Posteroanterior projection, right wrist XR, female, 11.2 yo:
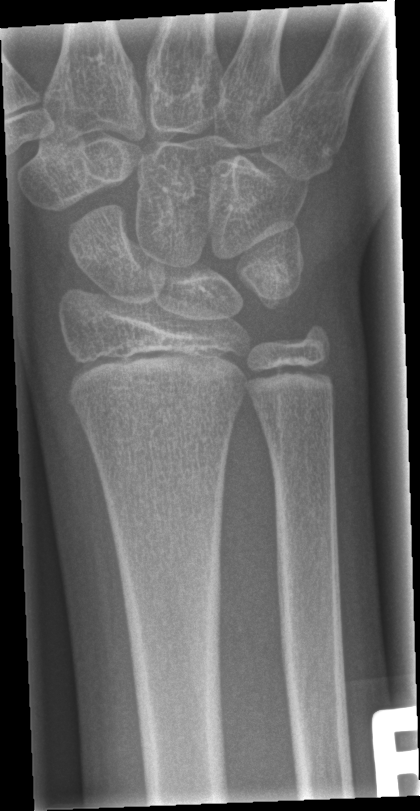
• Fx present but not clearly seen in this view.
• AO/OTA classification: 23r-M/2.1.